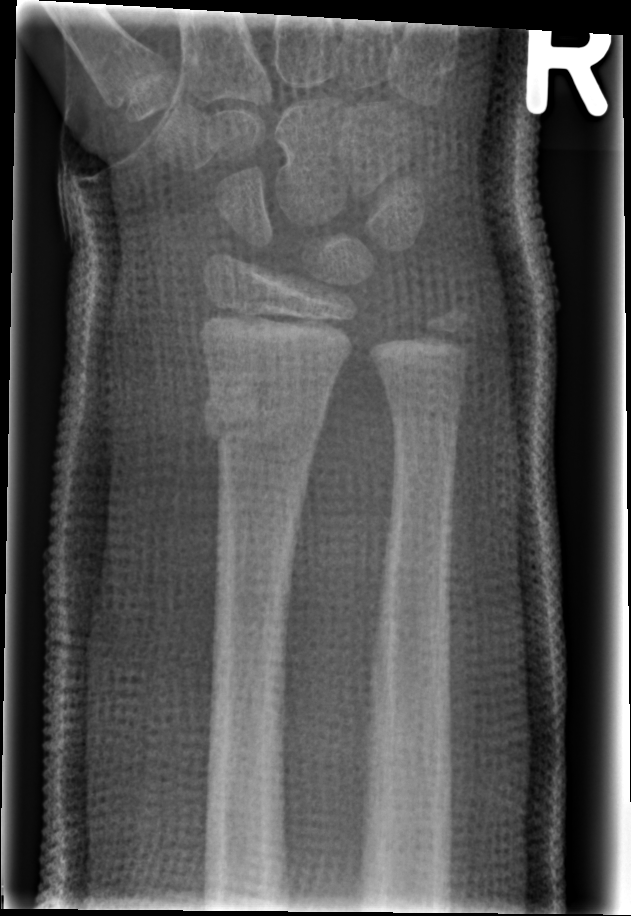
Frontal projection | R pediatric wrist radiograph | pediatric patient (girl, age 6.2) | cast in situ
FINDINGS — AO/OTA classification: 23r-M/3.1. Bone fracture — 198,380,326,448.